Posteroanterior view · right wrist plain film · male, 14.5 yo · 694x1114:
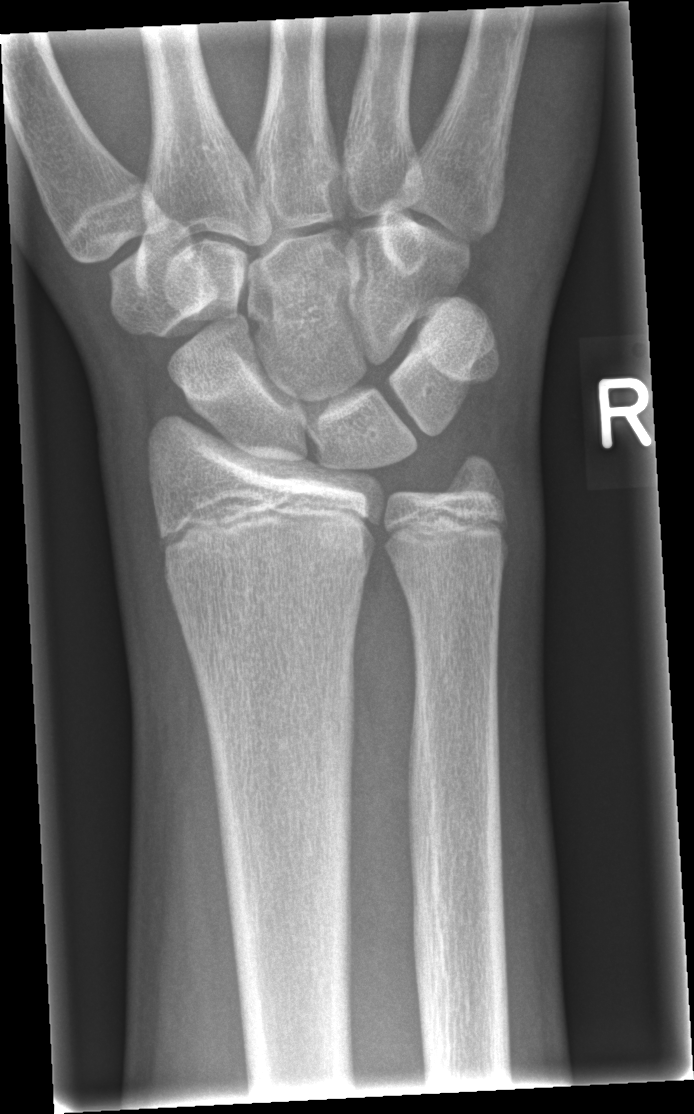

{"fracture": "none labeled"}